Frontal projection · Rt wrist XR · boy, 11.6 yo · Siemens · image 65.7 mm wide · 456 x 1142 px —
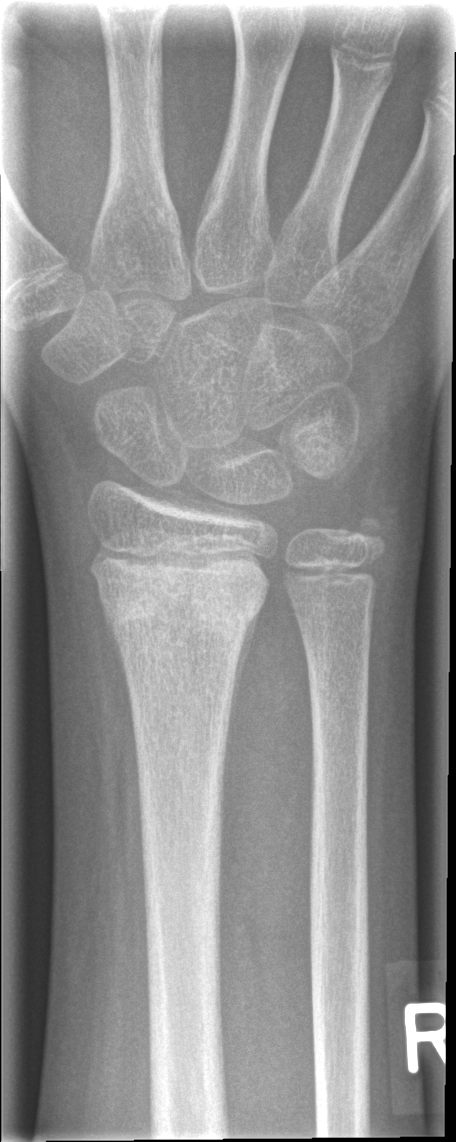
* Boxes as x1,y1,x2,y2 (top-left / bottom-right, pixel units).
* Osteopenic.
* Periosteal thickening: <224,604>-<260,769>.
* Two Fx at <92,536>-<279,648> <341,496>-<396,563>.